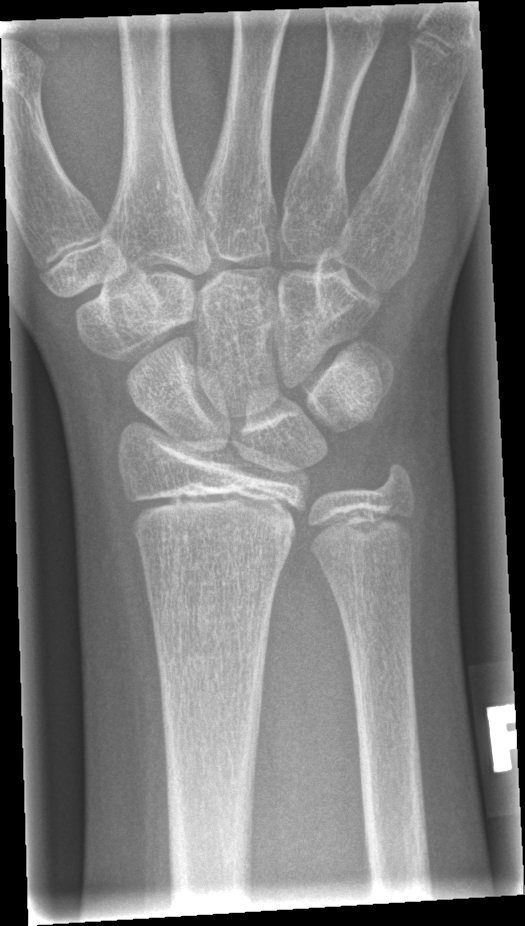 Rt wrist plain film; frontal projection —
Fracture: none labeled